R wrist plain film · posteroanterior projection · pediatric patient (boy, age 16.7). 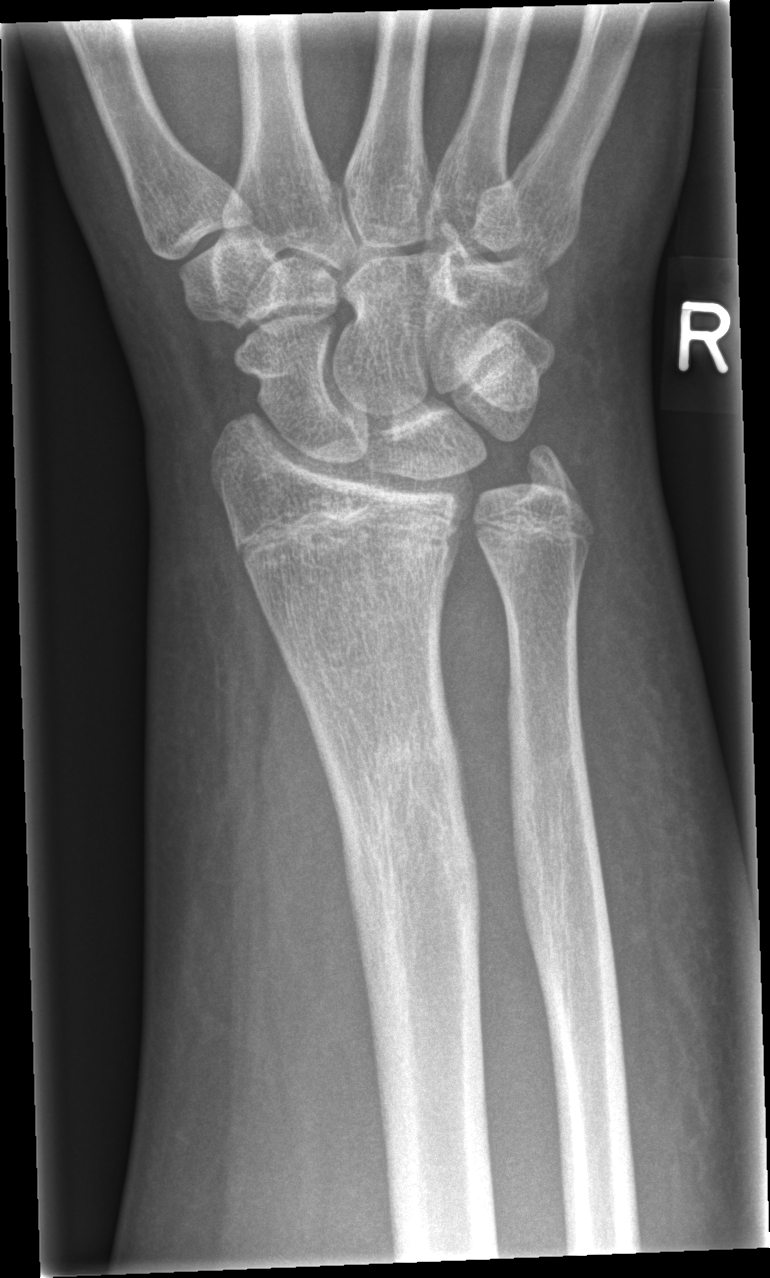

# bounding boxes in image-pixel xyxy
fracture: (322, 711, 490, 985), (502, 676, 613, 965), (517, 437, 586, 502)